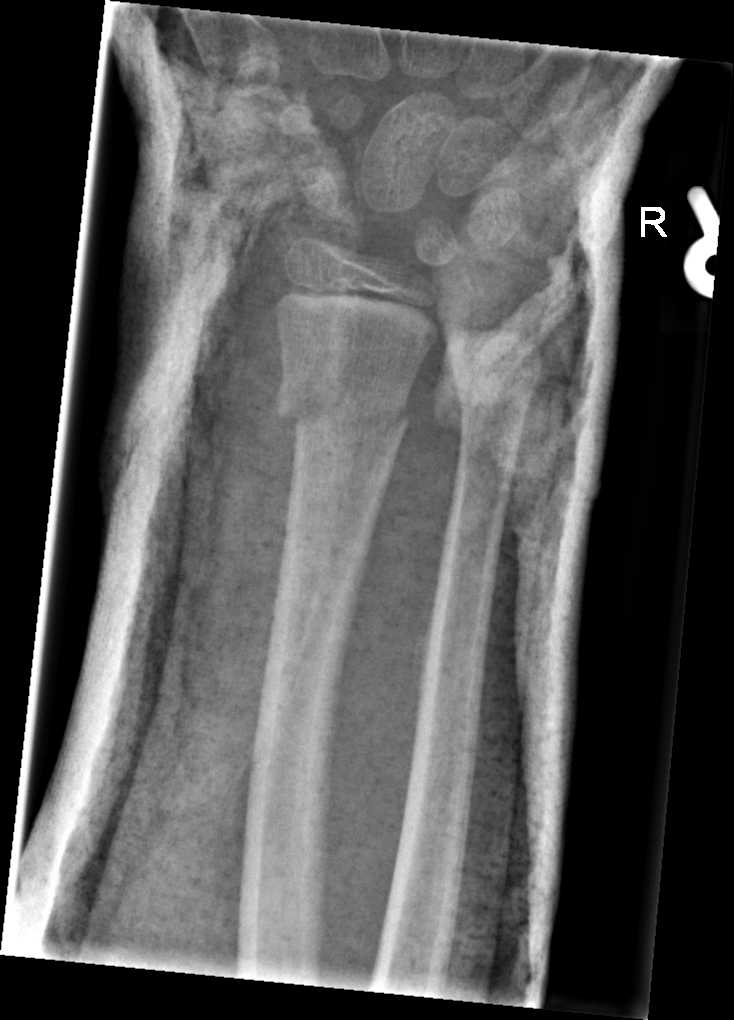
Posteroanterior · right wrist radiograph · follow-up · image width 105.7 mm.
Fx: bbox(270, 374, 414, 446)